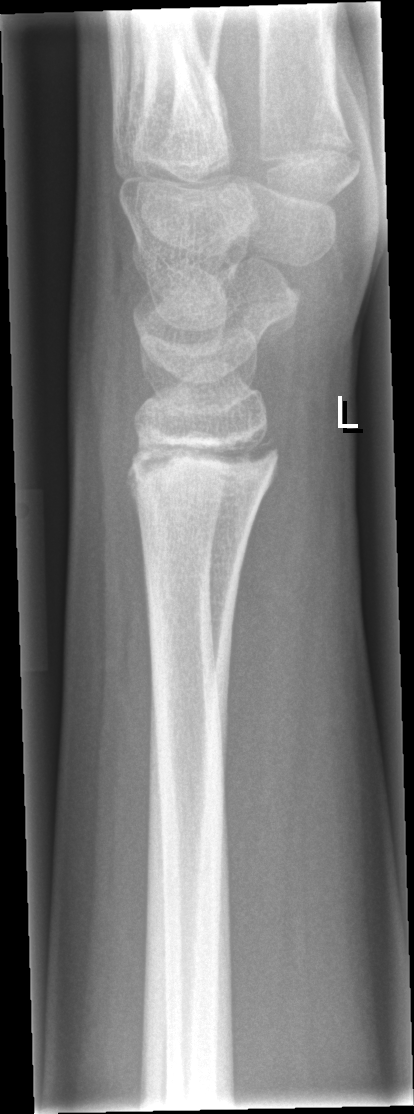 Left wrist plain film, lateral, image size 414x1114 —
(bounding boxes in image-pixel xyxy)
AO/OTA: 23r-E/1
bone fracture: <123,430>-<285,498>